Frontal projection; Rt wrist radiograph; presentation radiograph:
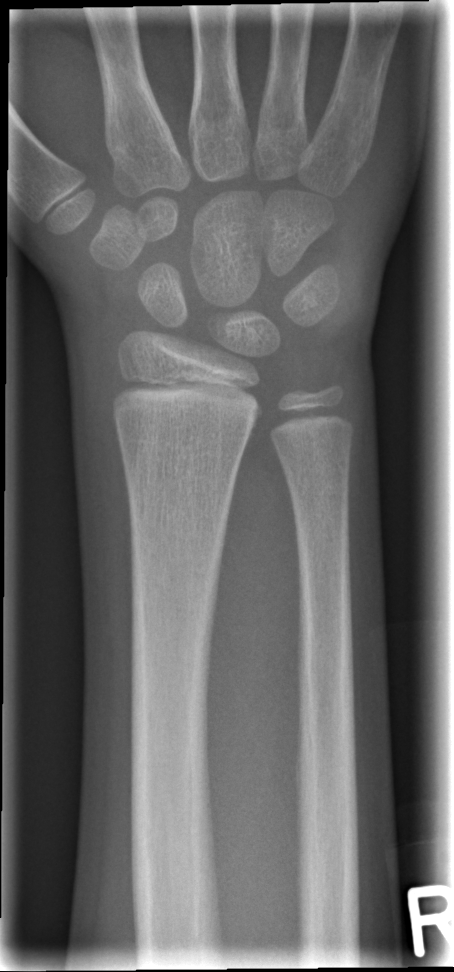
Q: Any fracture seen?
A: No fracture labeled